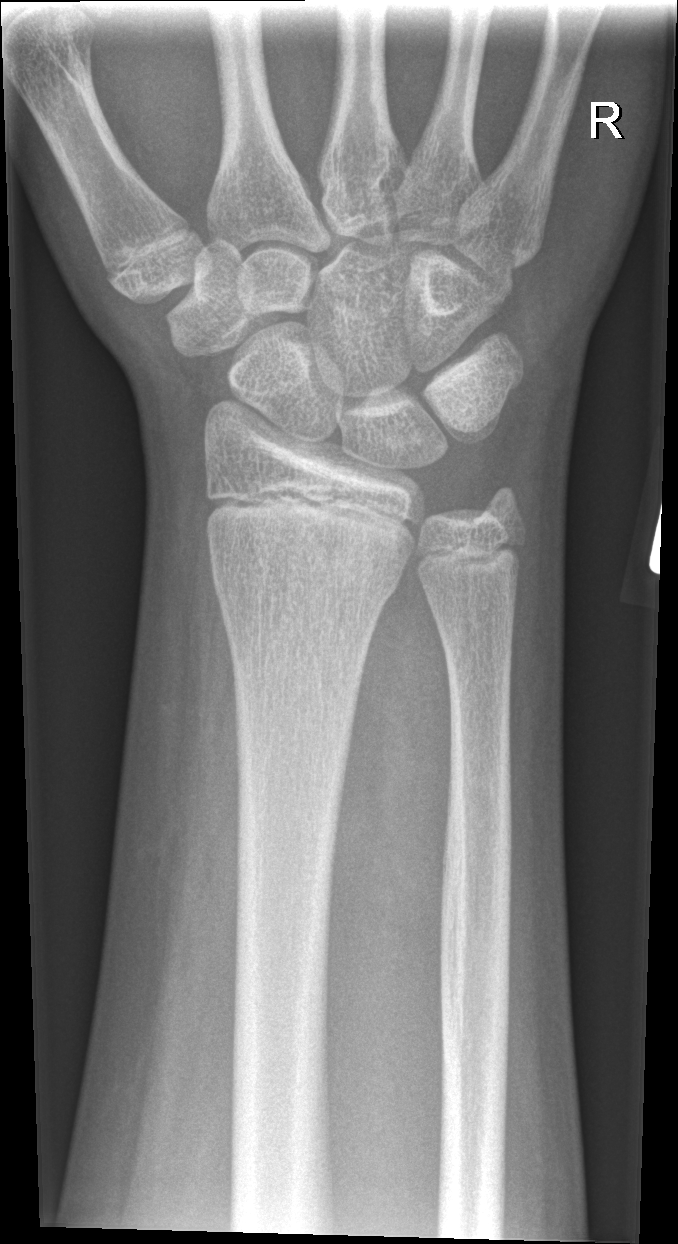

PA view, right wrist XR:
Findings: Fracture — <208,540>-<410,626>. Fracture classified AO/OTA 23r-M/2.1.